Lat view; right wrist radiograph; presentation radiograph 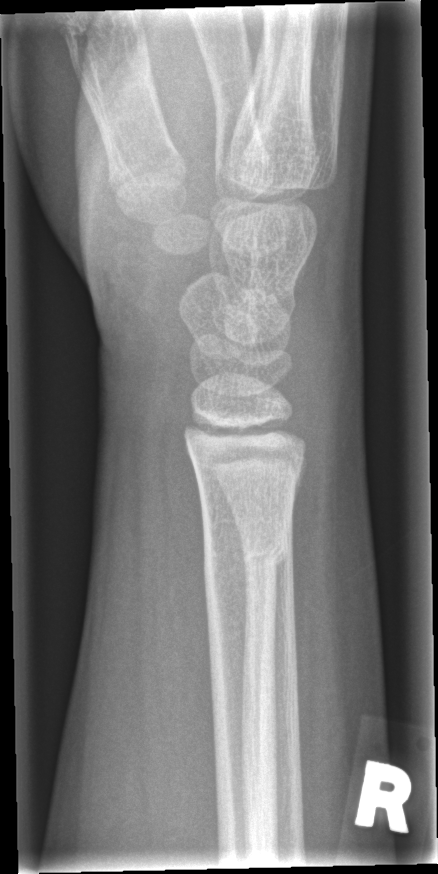

FINDINGS — AO/OTA classification: 23r-M/2.1. Bone fracture — [x1=199, y1=523, x2=295, y2=588].